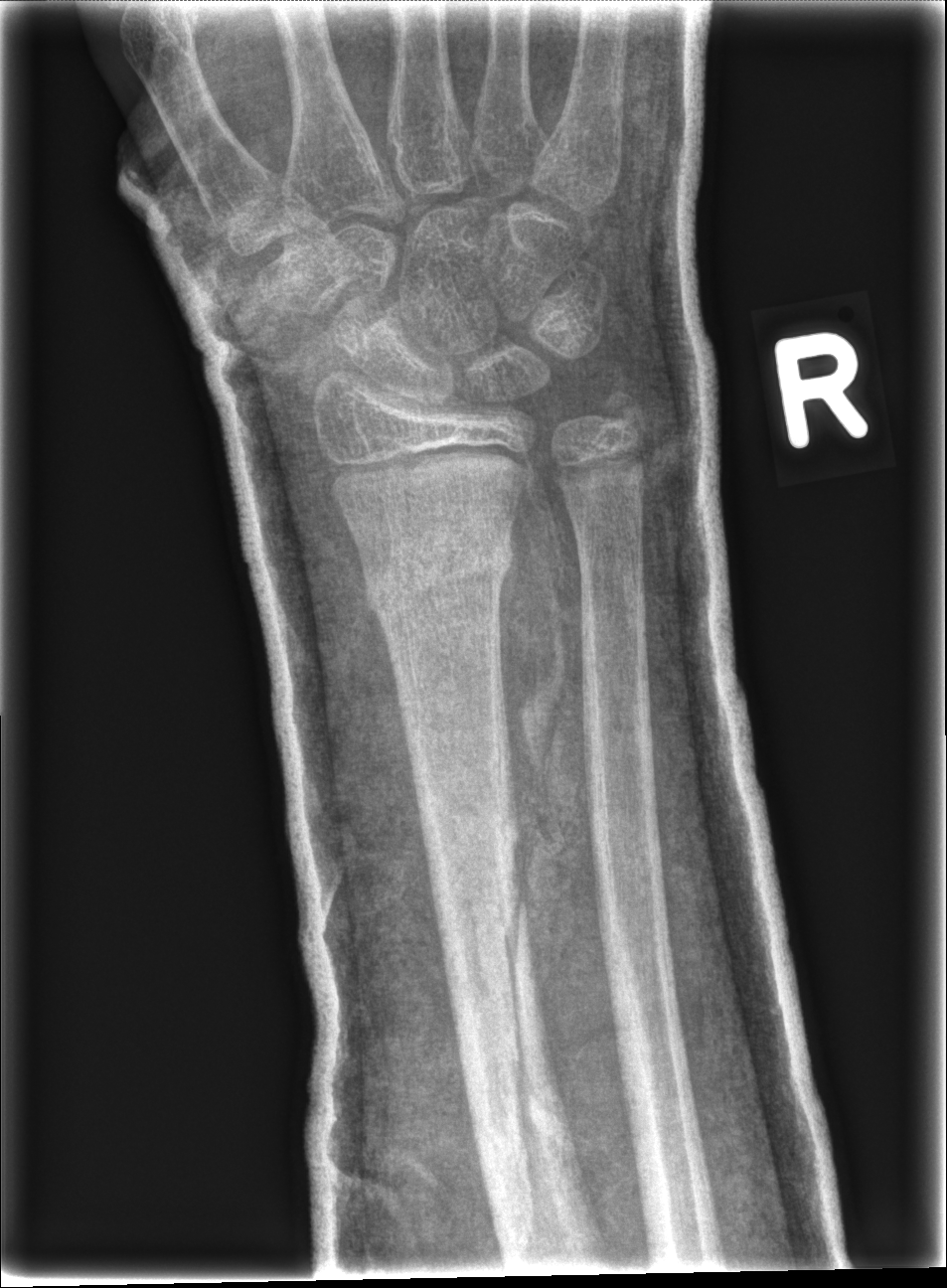

Rt plain radiograph of the wrist; posteroanterior projection; male, 13.5 yo; imaged through cast.
Findings: (pixel coordinates, top-left origin, xyxy) Fx — 359 524 519 618 | 591 379 651 438.